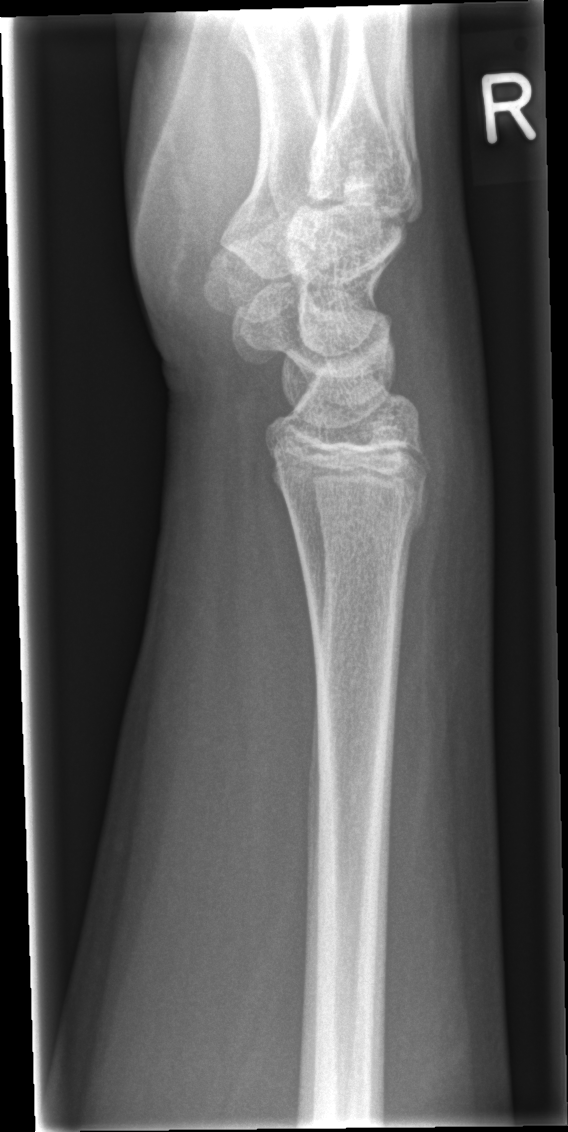

Right wrist X-ray | lateral projection | pediatric patient (girl, age 12) | 568 by 1132 pixels —
Bounding boxes in image-pixel xyxy. AO code 23r-M/2.1. Soft-tissue finding: (413, 339, 492, 676). Fx identified at (281, 479, 437, 557).